R wrist X-ray | PA | Agfa —
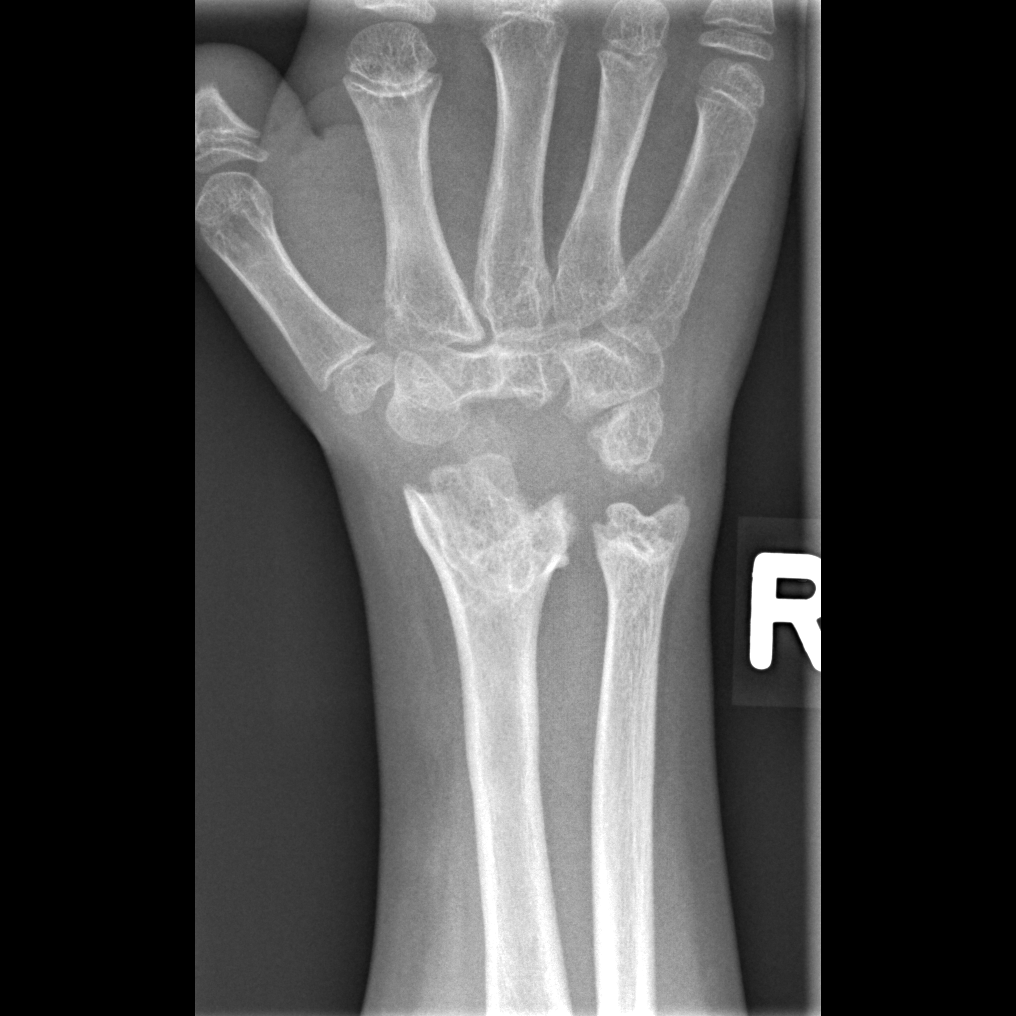
- No fracture labeled.
- Four bone variants at <385,351>-<674,517> <398,447>-<580,596> <587,488>-<696,586> <194,76>-<242,120>.